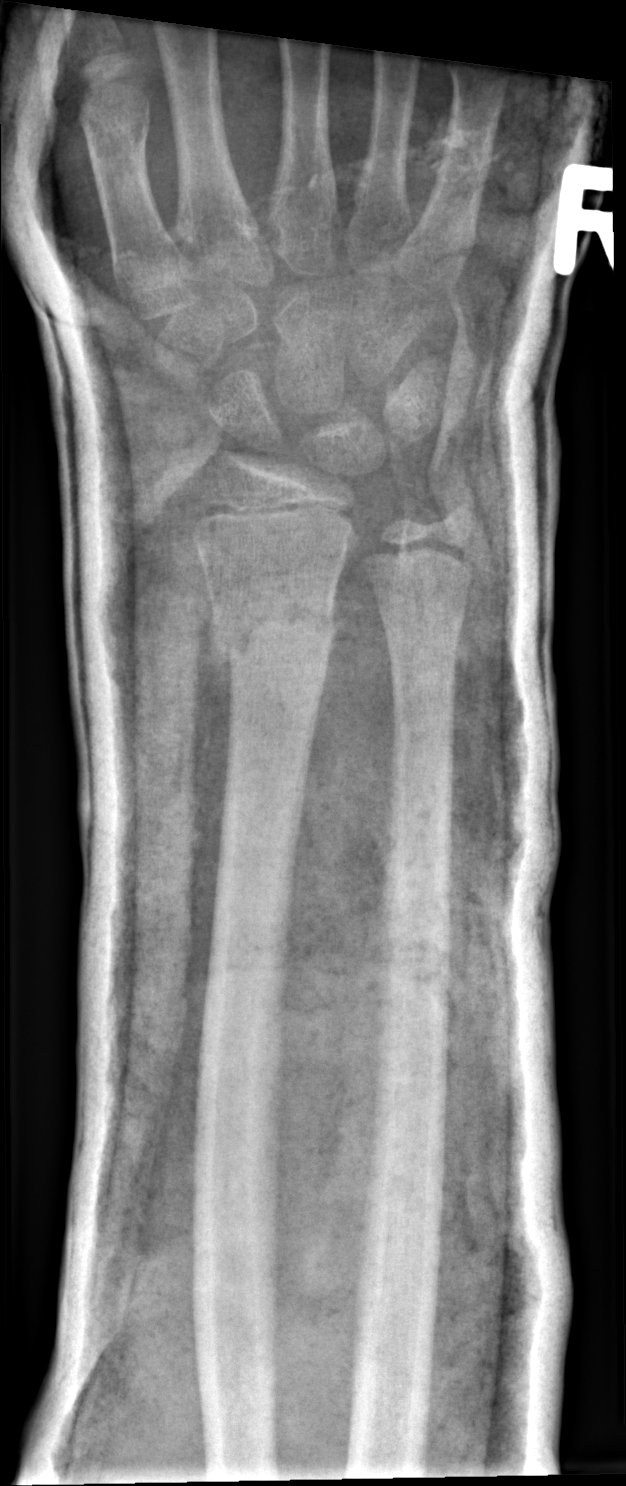 AP view; right wrist plain radiograph of the wrist; 8.6y F; in cast:
Pixel coordinates, top-left origin, xyxy.
Two bone fractures at 204,588,341,678
  377,601,468,655.